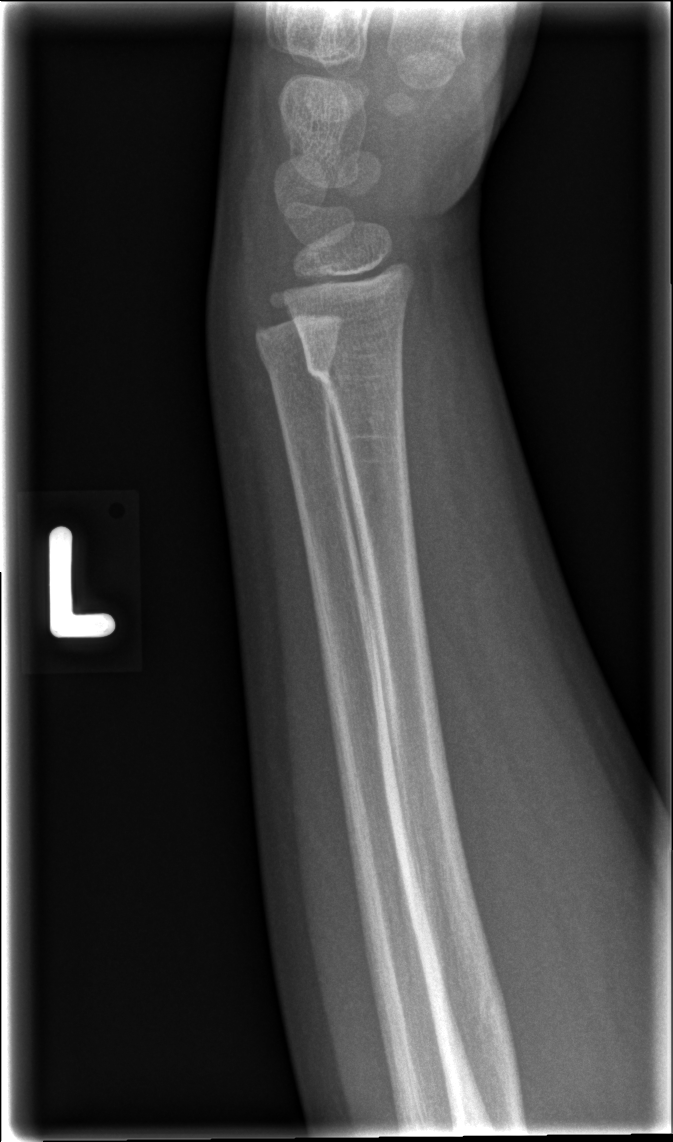 Lat | Lt pediatric wrist radiograph | 6.1y F:
Fx: 1 @ [300, 336, 405, 403]
AO code: 23r-M/2.1